Right wrist plain film | oblique projection | presentation radiograph | acquired on Siemens
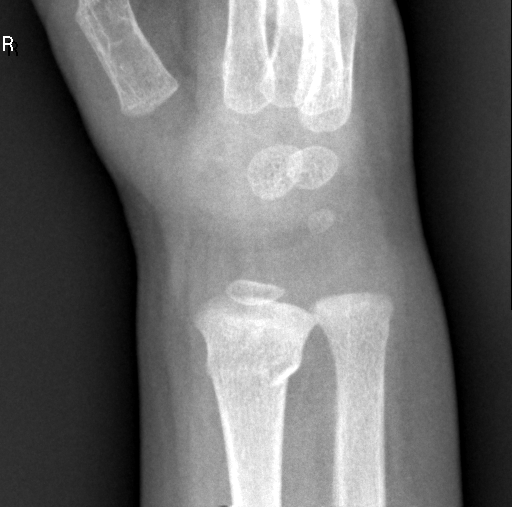
FINDINGS — (coordinates are [x1, y1, x2, y2] in image pixels) Fx: 202,334,308,389 | 320,315,394,349.